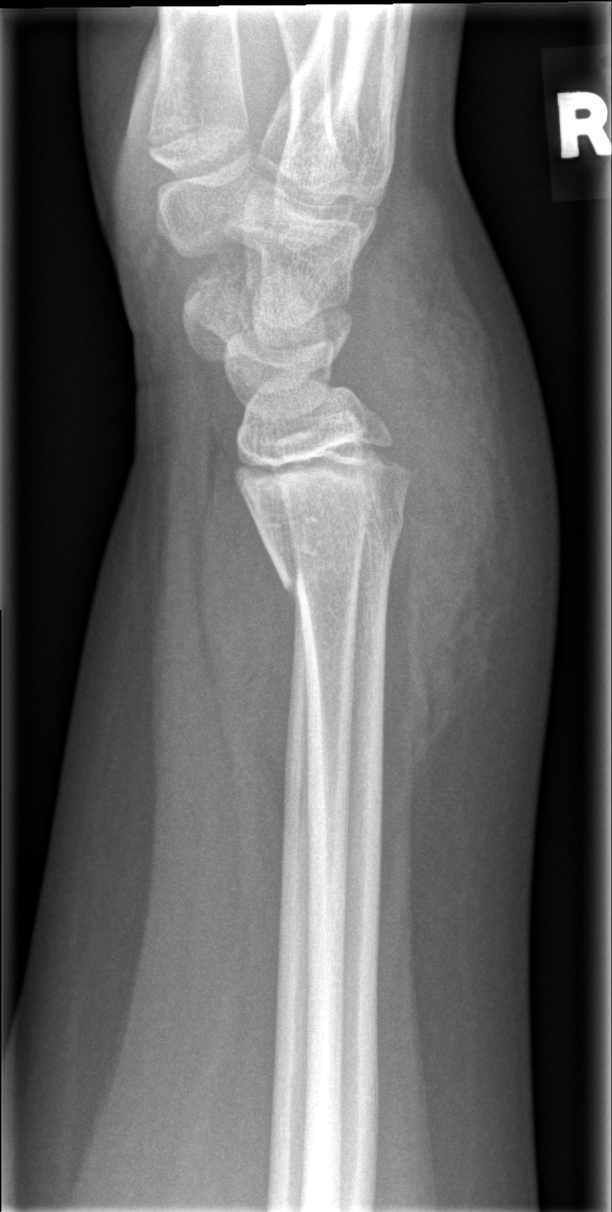
Lat | Rt wrist XR | pediatric patient (female, age 11.1) | initial study | 88.1 mm image width.
Fracture — (left=275, top=494, right=409, bottom=601). Pronator sign — (left=190, top=426, right=299, bottom=876). One soft-tissue finding at (left=332, top=222, right=533, bottom=817). AO/OTA classification: 23r-M/3.1; 23u-M/2.1.